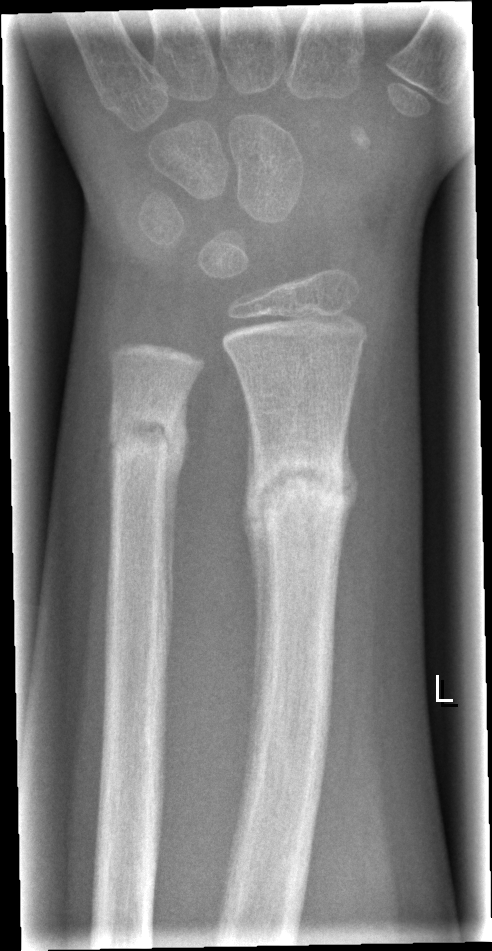
AP view | L wrist radiograph —
(pixel coordinates, top-left origin, xyxy)
Q: Is there periosteal reaction?
A: Periosteal thickening identified at 237,394,268,772
  165,387,193,669
  338,408,360,566
Q: Any fracture seen?
A: Bone fracture identified at 247,446,353,539 | 102,405,184,475
Q: Is there osteopenia?
A: Decreased bone density (osteopenia)